Frontal view; right wrist X-ray; detector: Siemens; image 88.6 mm wide:

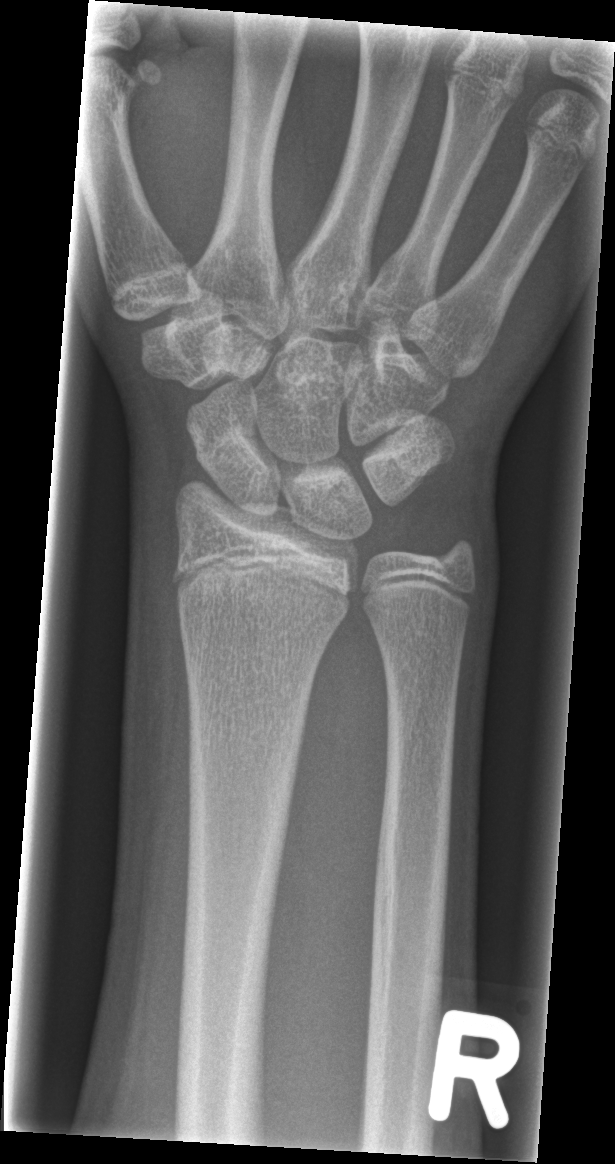

(bounding boxes in image-pixel xyxy)
AO code: 72B(b)
bone fracture: (190, 426, 271, 469)